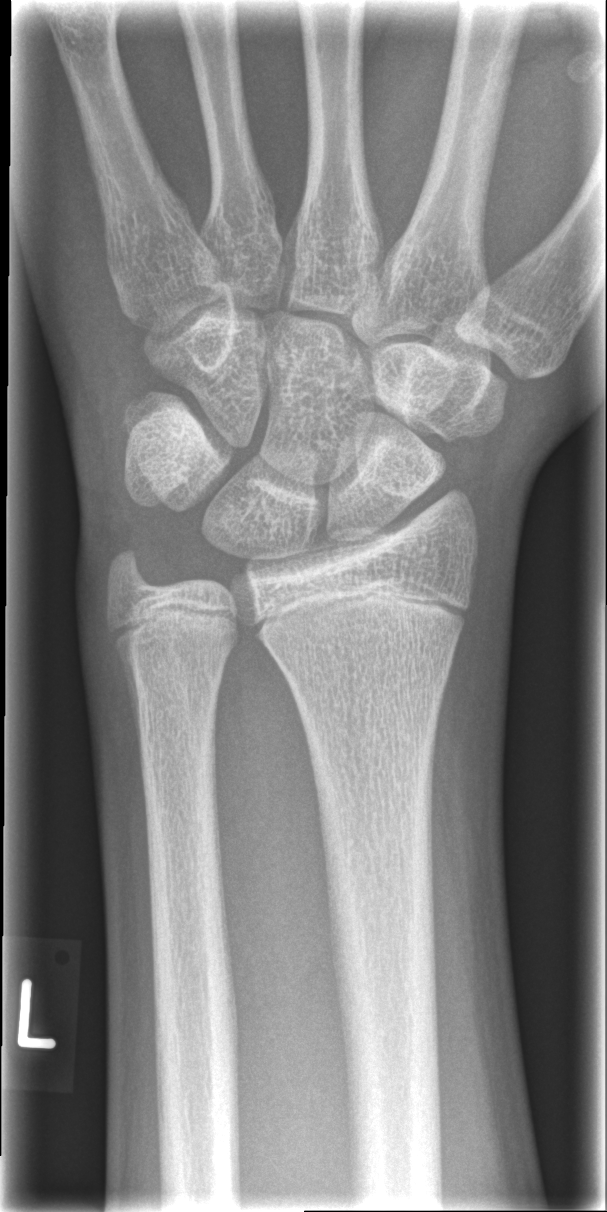

L wrist radiograph · posteroanterior projection · Siemens —
No fracture bounding box.